Right wrist plain film; lateral projection; boy, 12.4 yo; imaged through cast; 577 by 850 pixels —

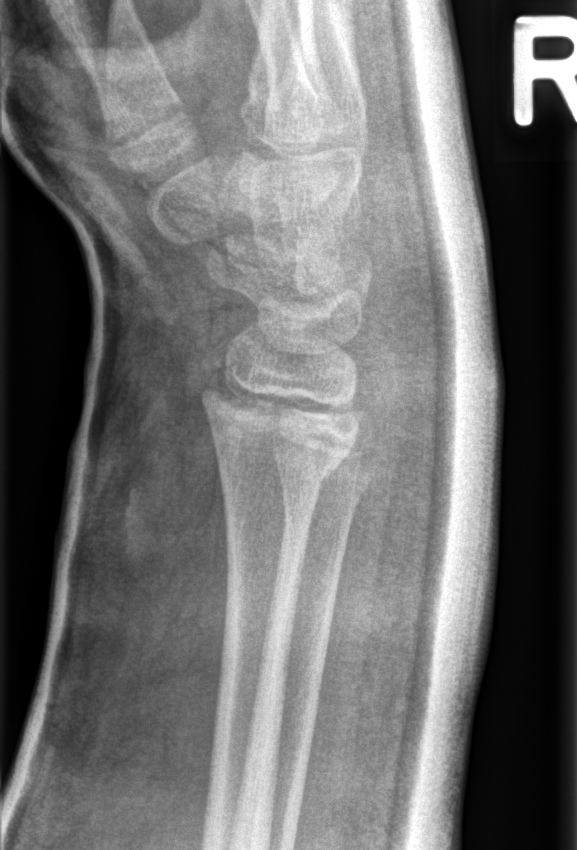

Bounding boxes in image-pixel xyxy.
Fx identified at 199 379 365 487.